Lateral; Lt wrist XR. 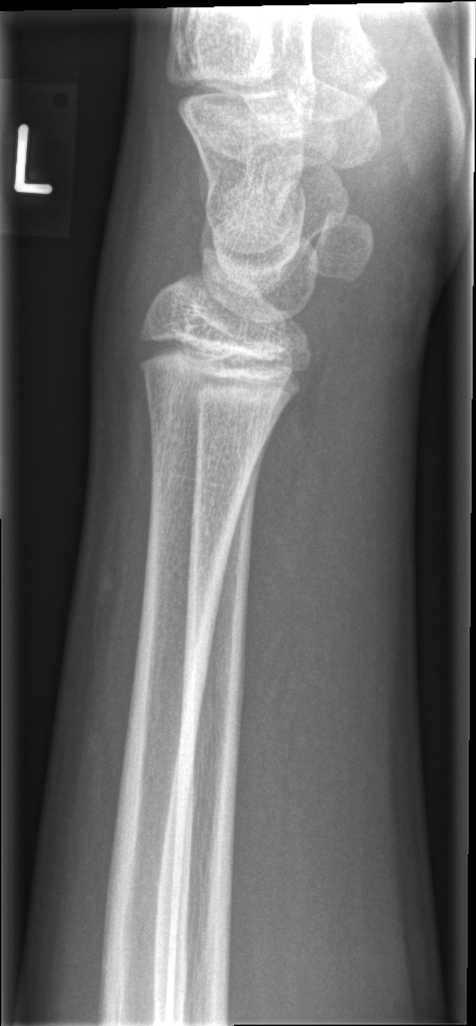
No fracture labeled.